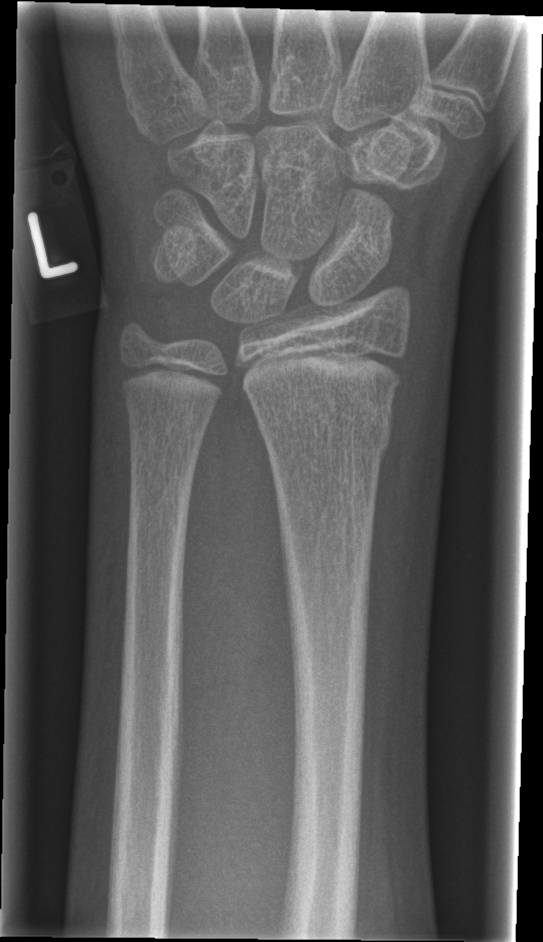
Left wrist radiograph | posteroanterior view | pediatric patient (female, age 11) | image size 543x942 —
(bounding boxes in image-pixel xyxy)
AO/OTA = 23r-M/2.1
bone fracture = 1 @ [x1=259, y1=399, x2=395, y2=465]